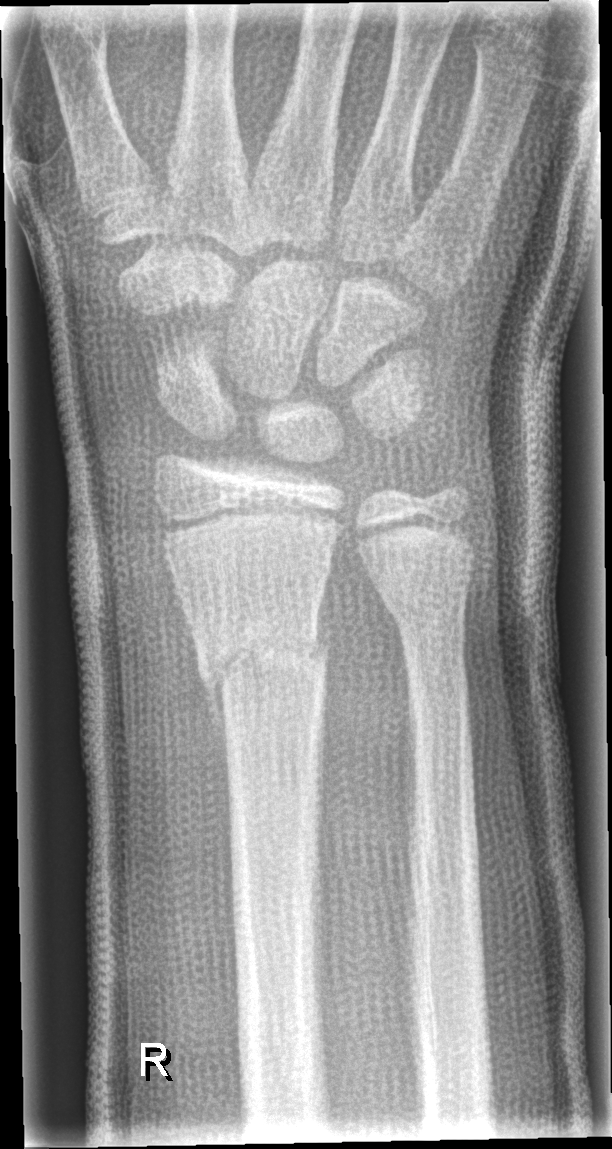

AP view | Rt wrist X-ray | 13y M | image 88.1 mm wide.
• Fracture classified AO/OTA 23r-M/3.1; 23u-M/2.1.
• Bone fracture identified at 193 612 331 736; 376 562 476 639.
• Periosteal reaction — 198 669 229 805
  314 580 330 665.